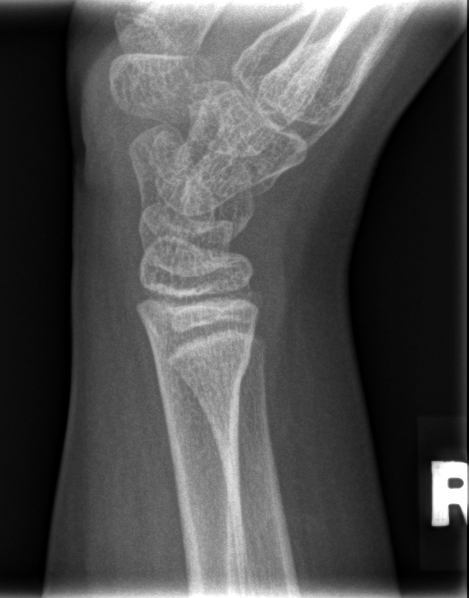

Rt wrist XR · lateral projection.
Coordinates are [x1, y1, x2, y2] in image pixels.
Fx: bbox(151, 342, 255, 393).
Fracture classified AO/OTA 23r-M/2.1.